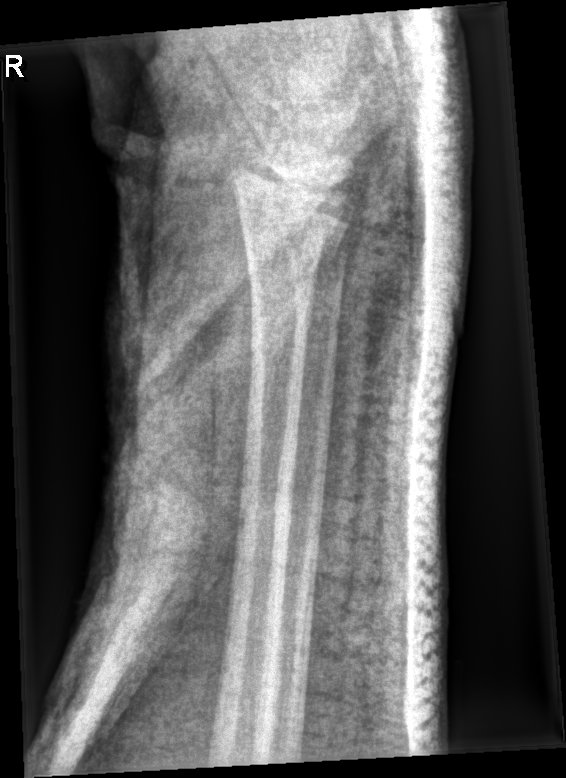
Lat projection; right wrist plain film; imaged through cast —
bone fracture = 226,160,363,266
AO classification = 23r-E/2.1